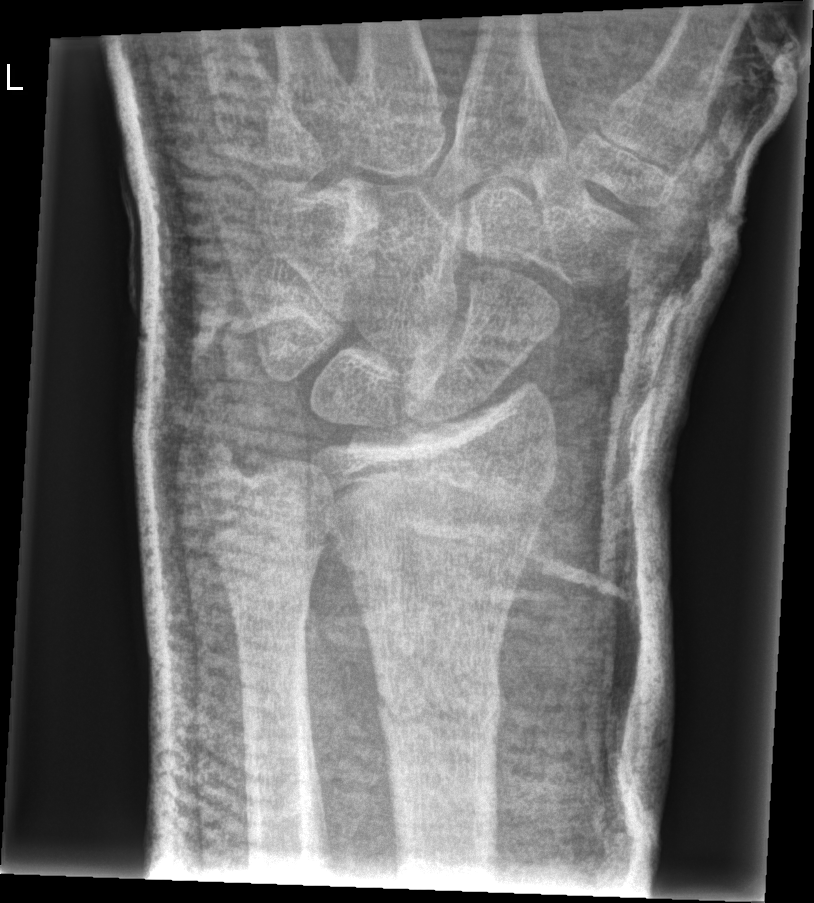 PA/AP; Lt plain radiograph of the wrist; age 14.7 y, male; follow-up study; in cast; detector: Siemens
Q: Fracture present?
A: Fx identified at (365, 650, 509, 748) (196, 438, 270, 497)
Q: What is the AO/OTA classification?
A: Fracture classified AO/OTA 23r-M/3.1; 23u-M/2.1; 23u-E/7